Frontal view | right wrist plain film | age 11.3 y, boy | image width 95.9 mm: 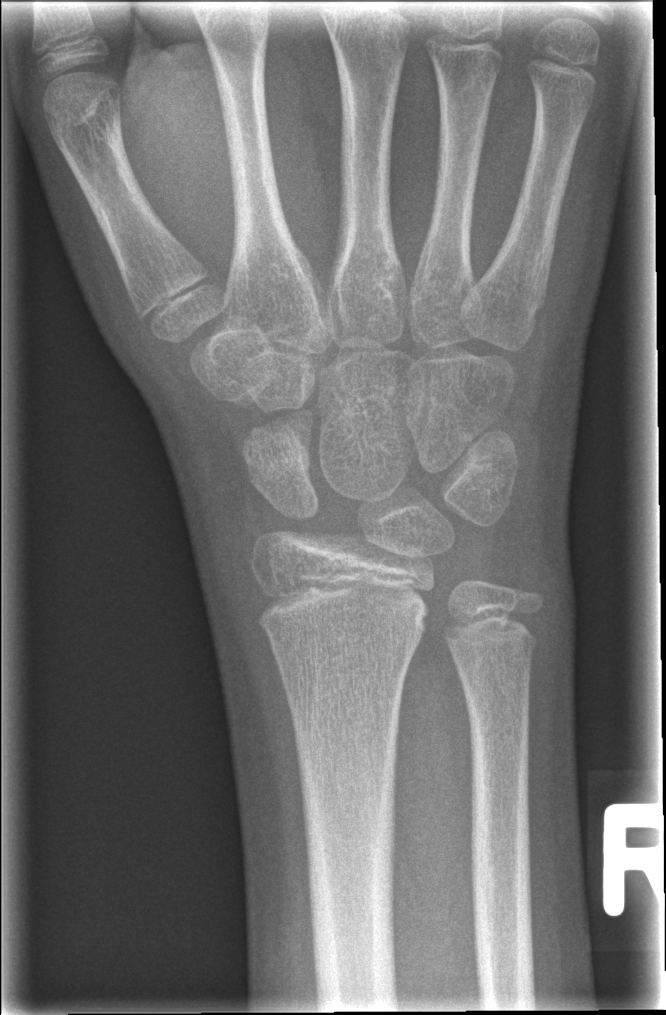 Q: Locate any fractures.
A: No fracture annotation